L wrist XR · lat view · pediatric patient (male, age 13.8) · subsequent exam · cast present · 89.3 mm image width.

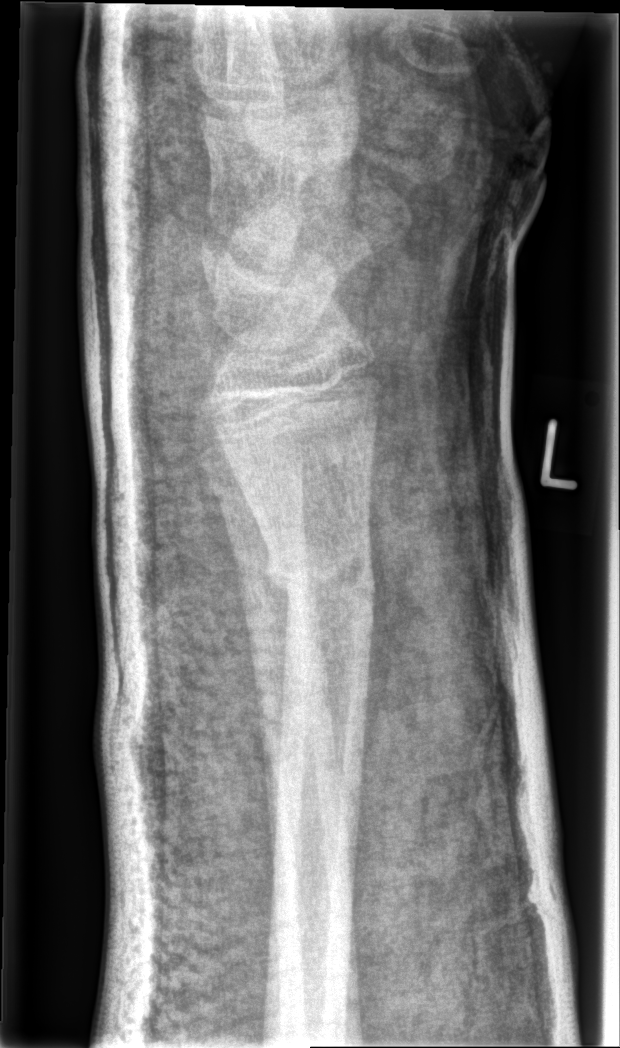

AO code: 23r-M/3.1; 23u-E/7
bone fracture: (258, 533, 378, 636)